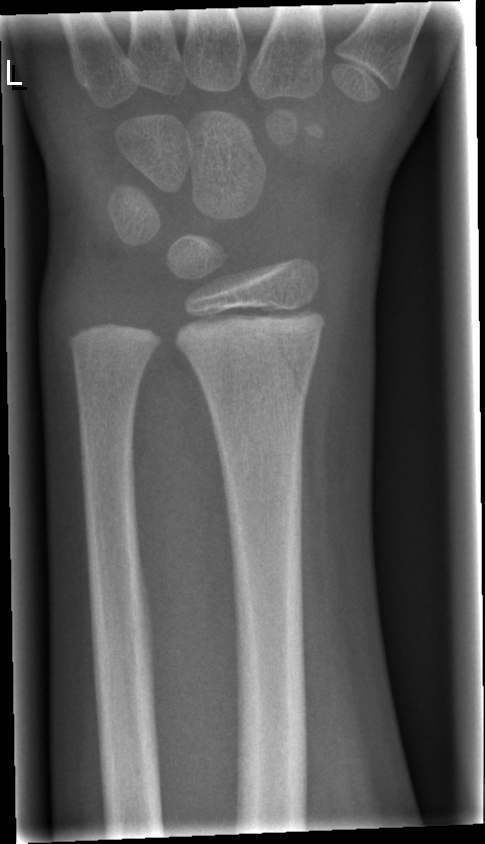
Lt plain radiograph of the wrist, PA, 5.4y M, image 69.8 mm wide, 485 x 844 px
(coordinates are [x1, y1, x2, y2] in image pixels)
Bone fracture: 1 @ [x1=265, y1=309, x2=324, y2=402]
AO classification: 23r-E/2.1